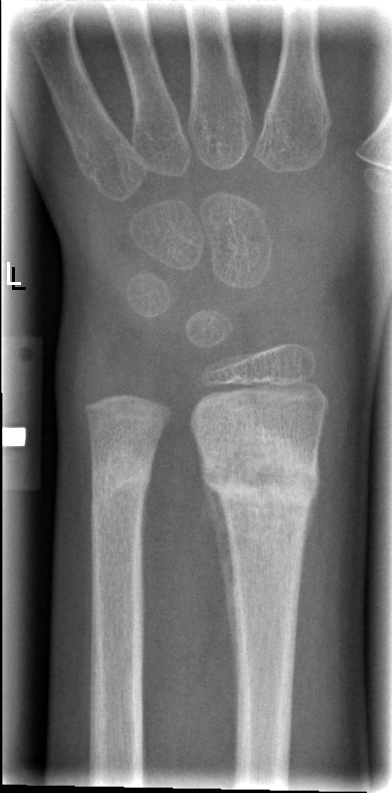

Left wrist XR · PA projection.
* Periosteal thickening: [x1=202, y1=475, x2=239, y2=723].
* Fracture classified AO/OTA 23-M/2.1.
* Reduced bone mineral density.
* Fx identified at [x1=193, y1=430, x2=323, y2=517], [x1=87, y1=450, x2=156, y2=501].